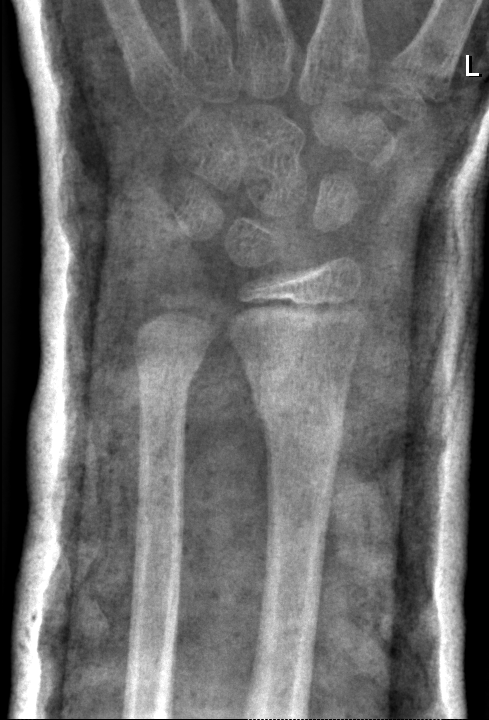 AP view · Lt wrist XR · 7y F · acquired on Siemens.
{
  "ao": "23r-M/3.1; 23u-M/2.1",
  "fracture": "[x1=251, y1=390, x2=350, y2=445], [x1=130, y1=343, x2=199, y2=404]"
}